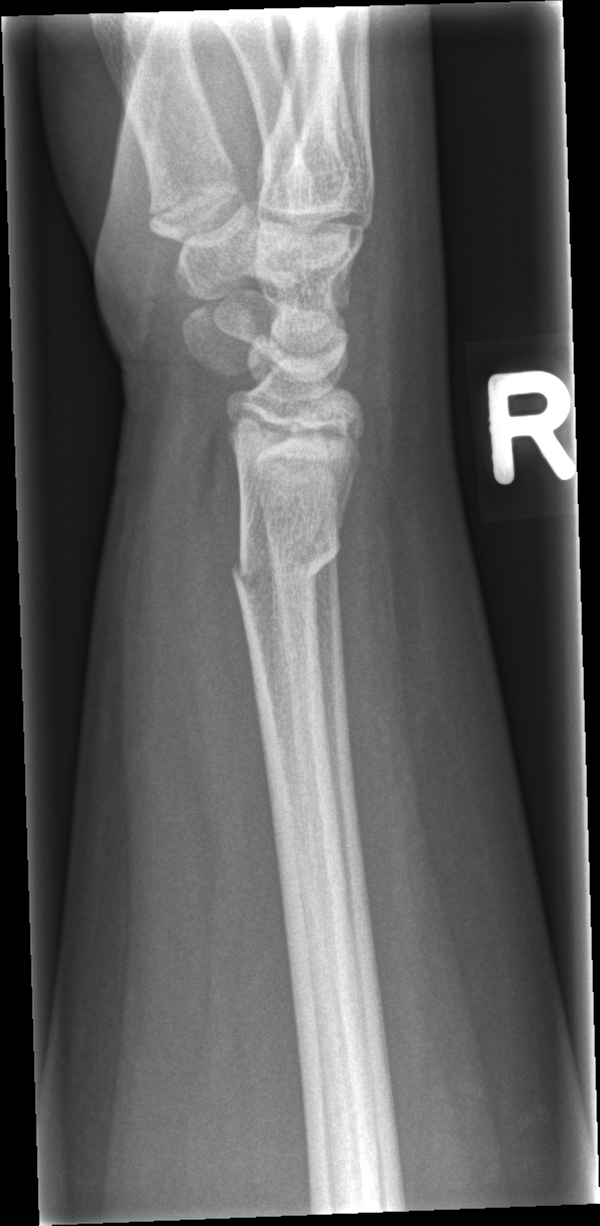

Lateral projection · right wrist X-ray.
Q: Fracture present?
A: Bone fracture — [227, 525, 343, 604]
Q: Is the pronator sign positive?
A: One pronator quadratus fat-pad sign at [162, 443, 282, 970]